Lateral · left pediatric wrist radiograph

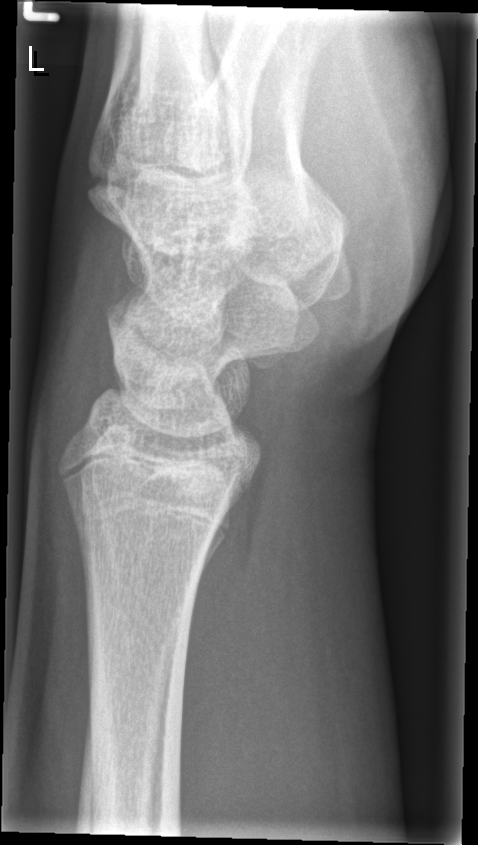 • Fracture: none labeled.